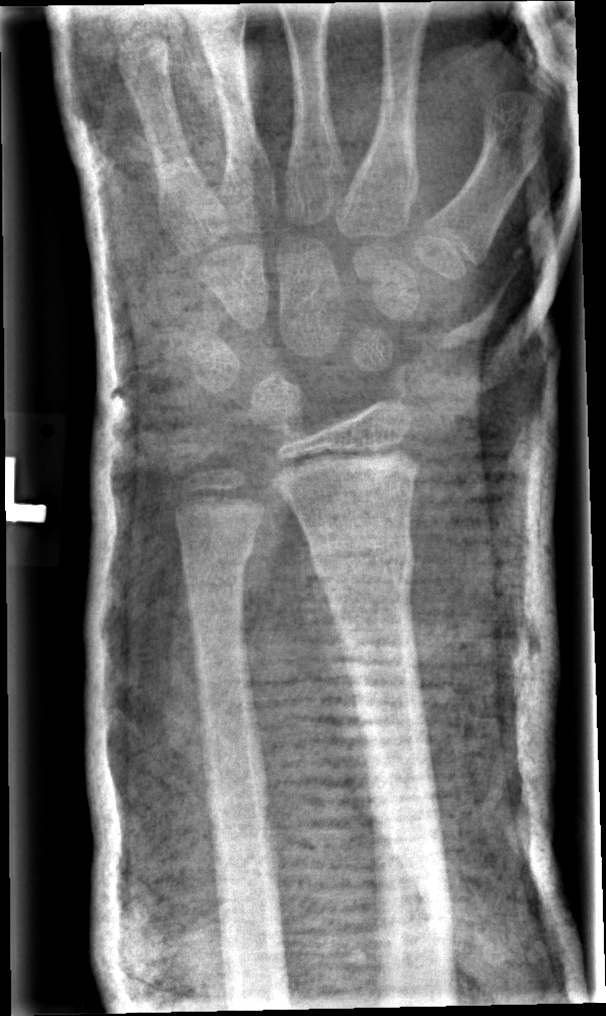 Lt wrist radiograph · posteroanterior · 7.1-year-old male · cast present —
• Bounding boxes in image-pixel xyxy.
• Fx identified at 307,532,418,604; 176,538,257,587.
• Fracture classified AO/OTA 23-M/2.1.